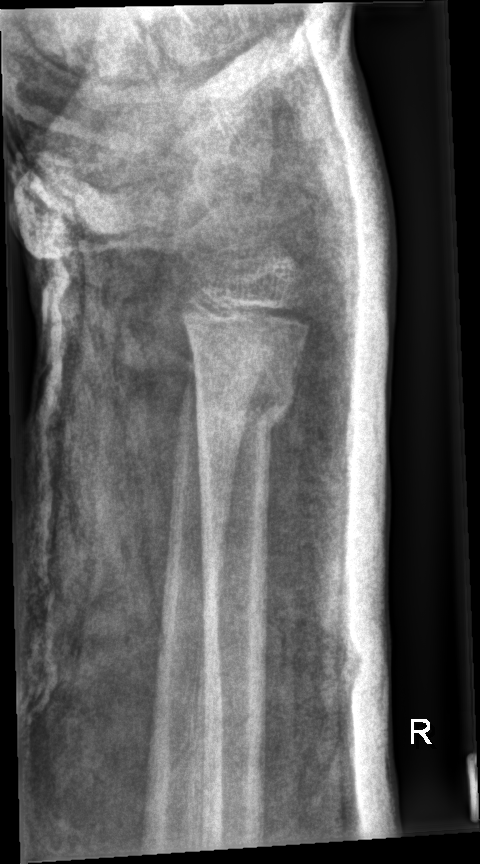
Right wrist pediatric wrist radiograph, lateral projection.
One Fx at 191 361 300 450. Fracture classified AO/OTA 23-M/2.1.